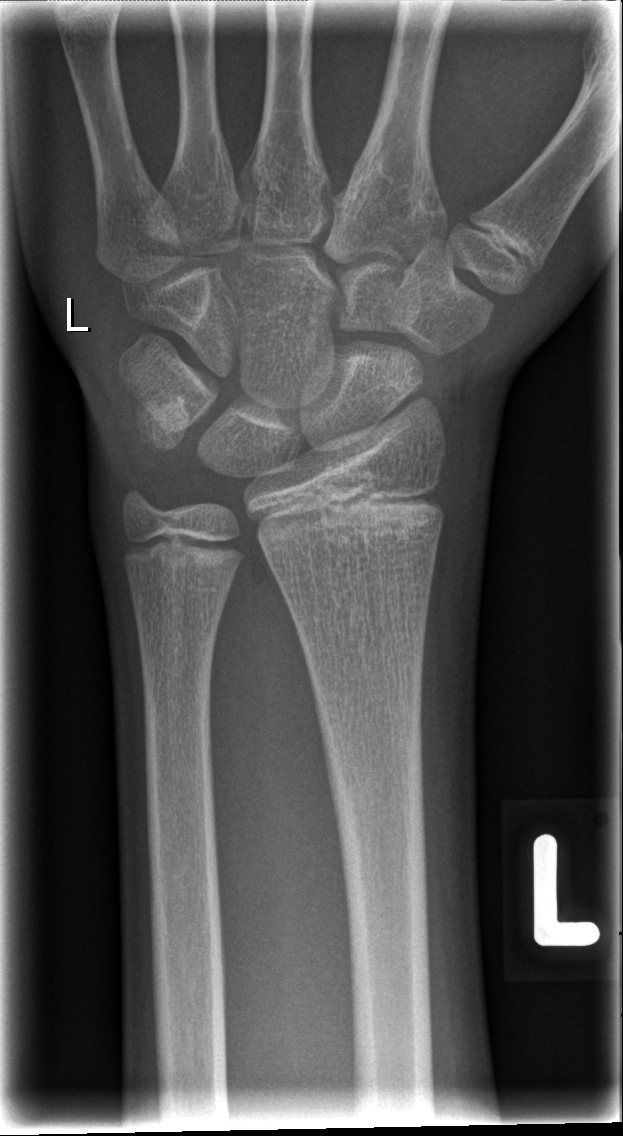
L wrist X-ray; posteroanterior projection; index exam; detector: Siemens
fracture = none labeled